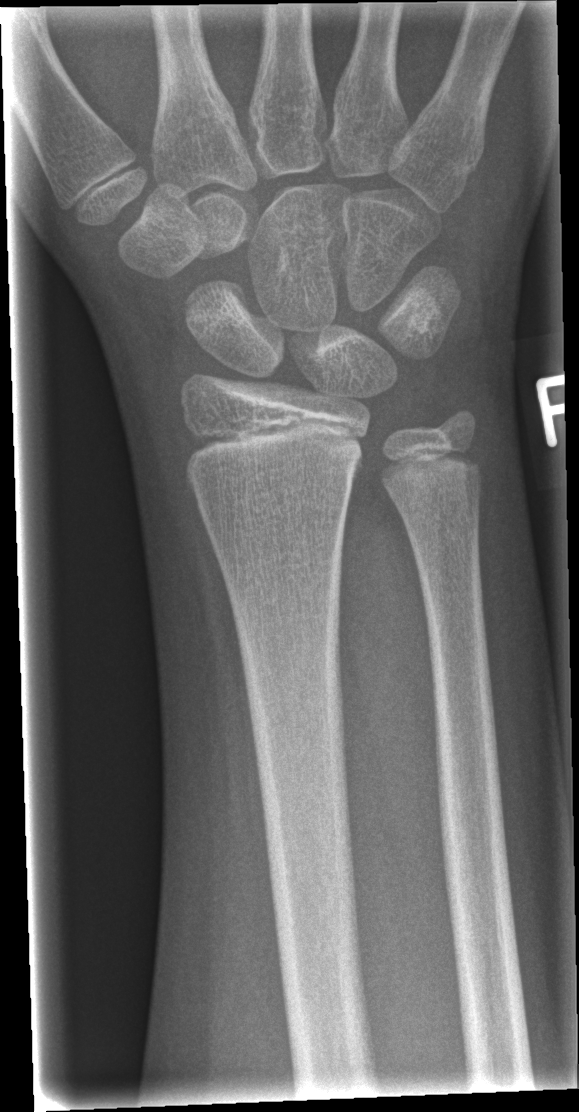

PA projection, right wrist radiograph, pediatric patient (male, age 11.3), index exam, detector: Siemens.
No fracture bounding box.